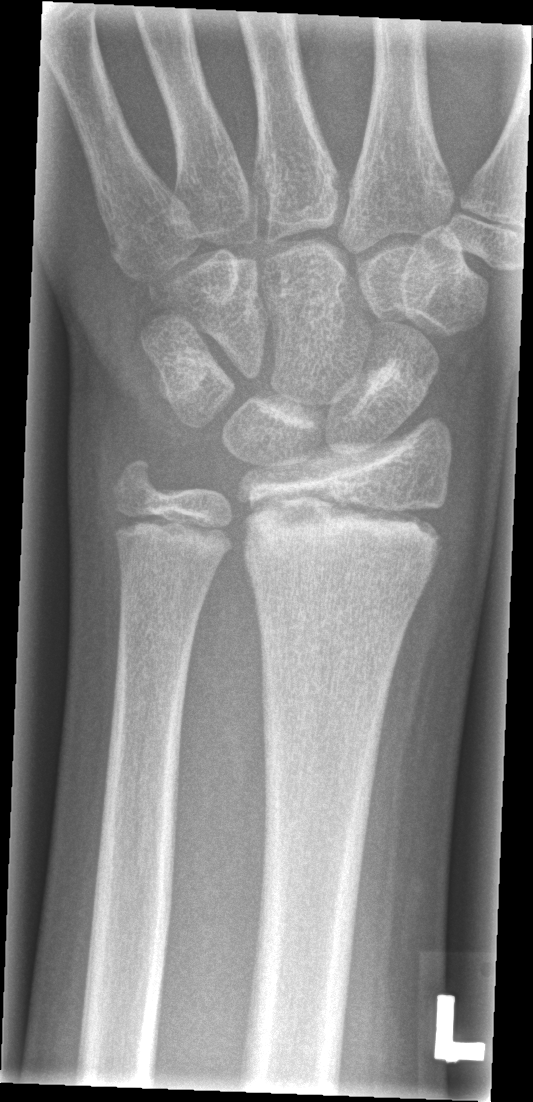

Frontal view · Lt pediatric wrist radiograph · pediatric patient (boy, age 13).
- AO code 23r-E/1; 23u-E/7.
- Fracture identified at (239, 491, 452, 565) (109, 453, 167, 529).